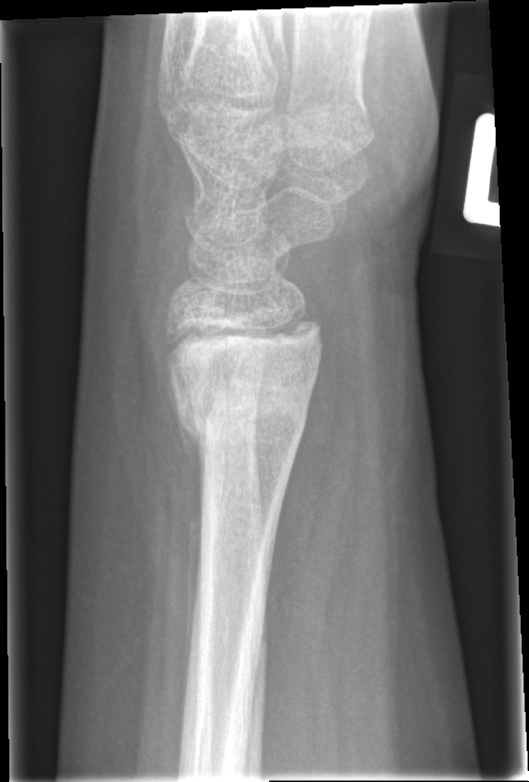 Lat; left wrist X-ray; Siemens —
- Periosteal reaction — [166, 375, 206, 730].
- Fracture: [161, 348, 318, 463].
- Fracture classified AO/OTA 23r-M/3.1; 23u-M/2.1; 23u-E/7.